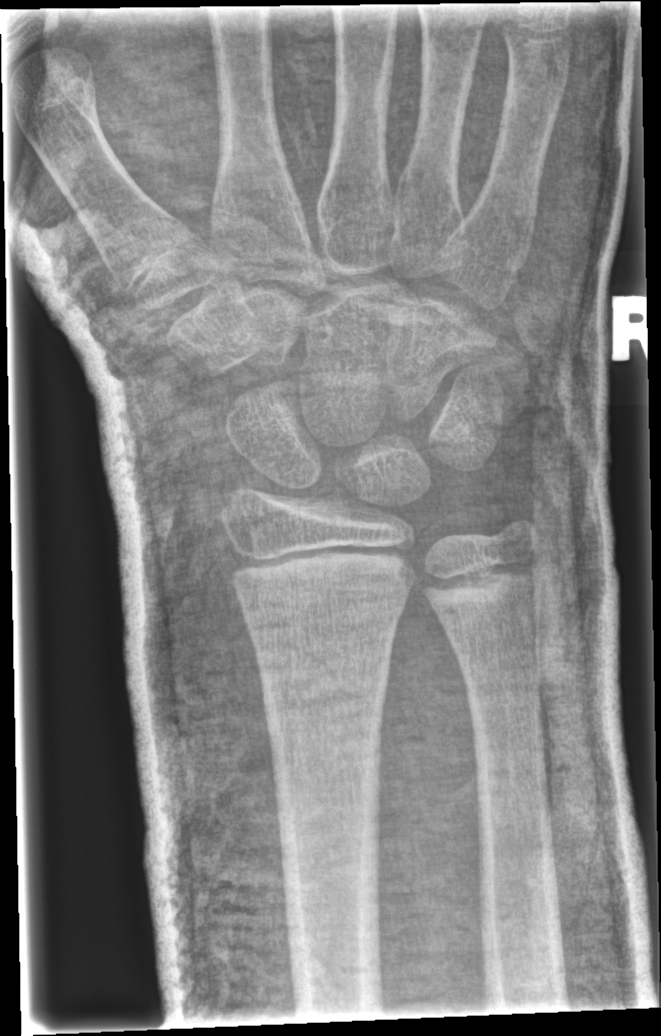 Rt wrist XR | posteroanterior | 12.8y M —
(boxes as x1,y1,x2,y2 (top-left / bottom-right, pixel units))
Fx: 1 @ 244,617,394,727